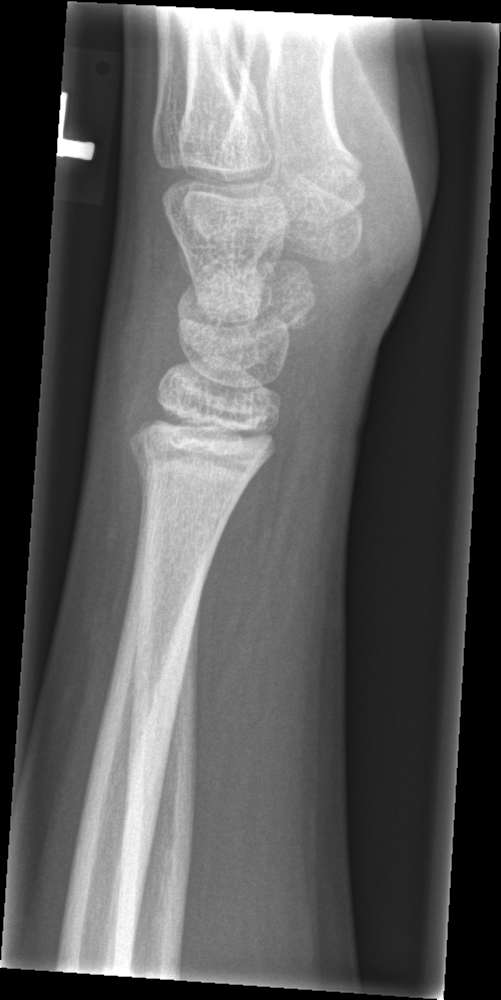 Lateral projection | L pediatric wrist radiograph | age 11.2 y, boy | index exam | 501 x 1000 px —
(bounding boxes in image-pixel xyxy)
Fx = 1 @ (126, 406, 275, 505)
soft-tissue swelling = 1 @ (82, 197, 184, 554)